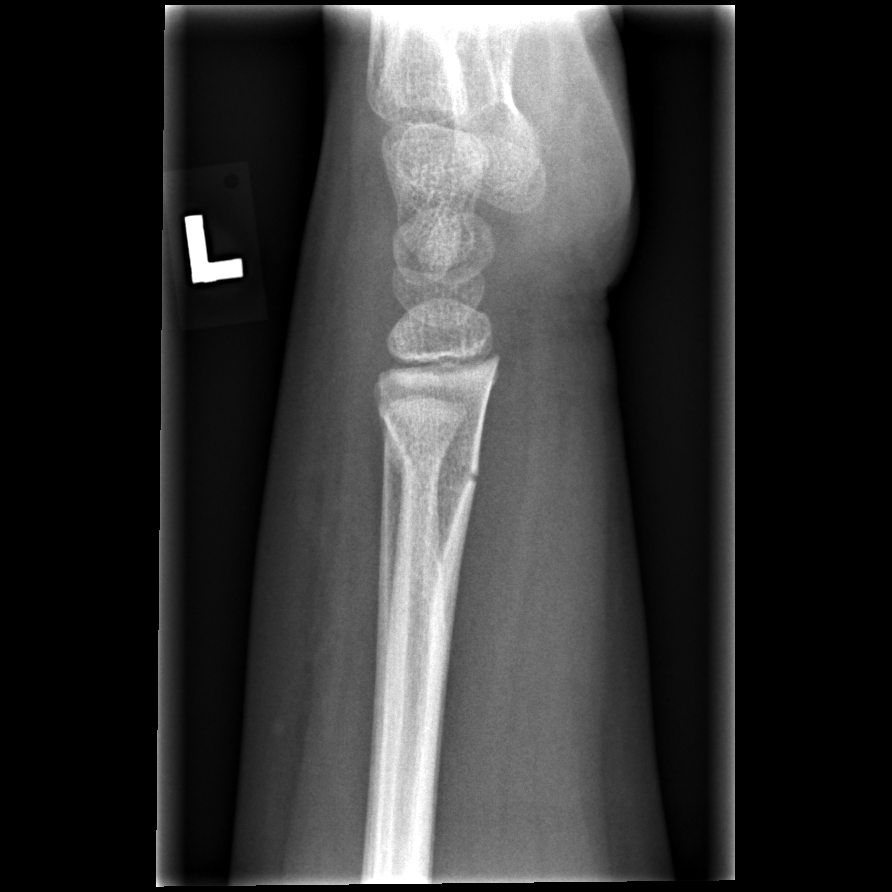 L wrist radiograph, lateral, male, 10.3 yo.
Q: What is the AO/OTA classification?
A: Fracture classified AO/OTA 23r-M/3.1
Q: Is there soft-tissue abnormality?
A: Soft-tissue finding — 242 163 403 752
Q: Any fracture seen?
A: Fracture — 383 420 485 499
Q: Pronator fat-pad sign?
A: Pronator quadratus fat-pad sign: 445 355 535 711